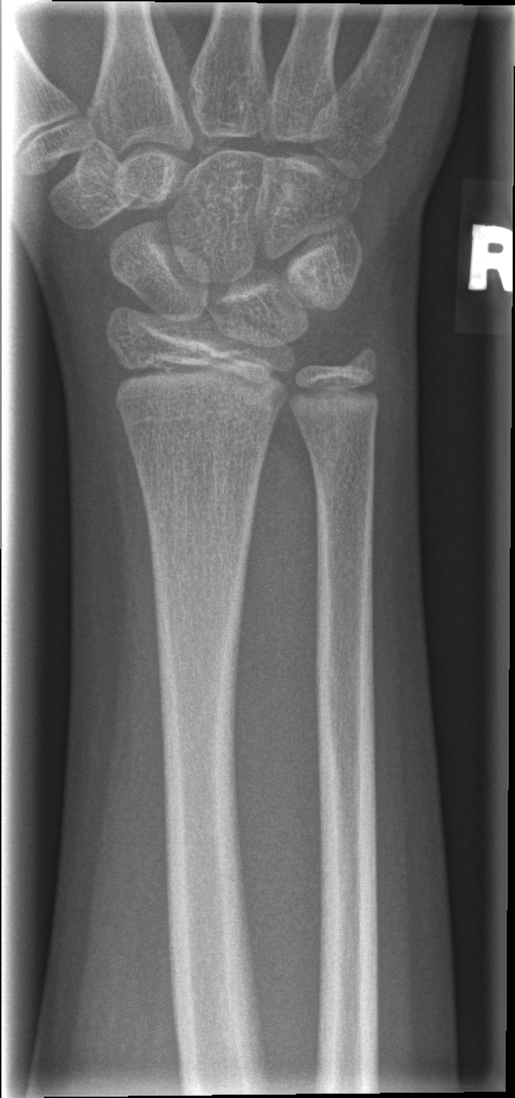

Frontal; R wrist plain film; 10.3y F; image 74.2 mm wide —
• Fracture — 140,479,260,530.
• AO/OTA classification: 23r-M/2.1.